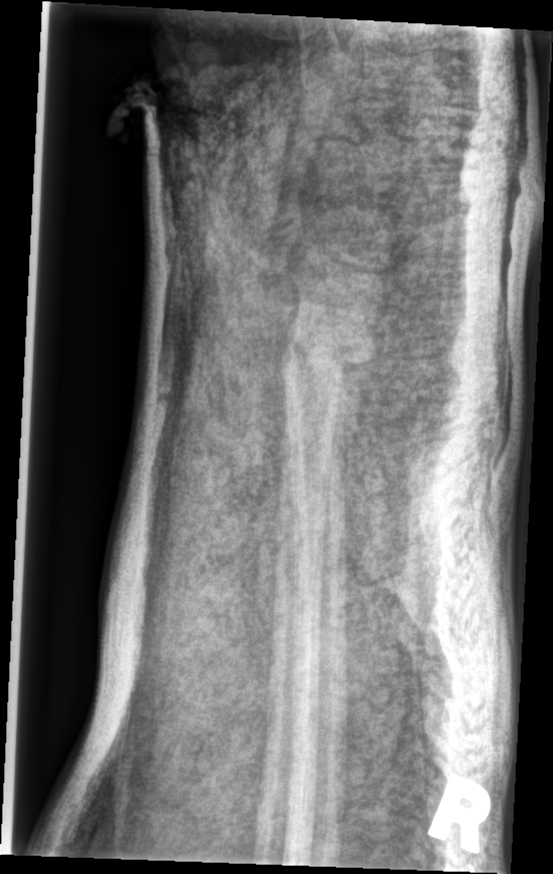 Lateral view, Rt pediatric wrist radiograph, cast present, detector: Siemens:
Boxes as x1,y1,x2,y2 (top-left / bottom-right, pixel units). Bone fracture: [275, 318, 382, 421].